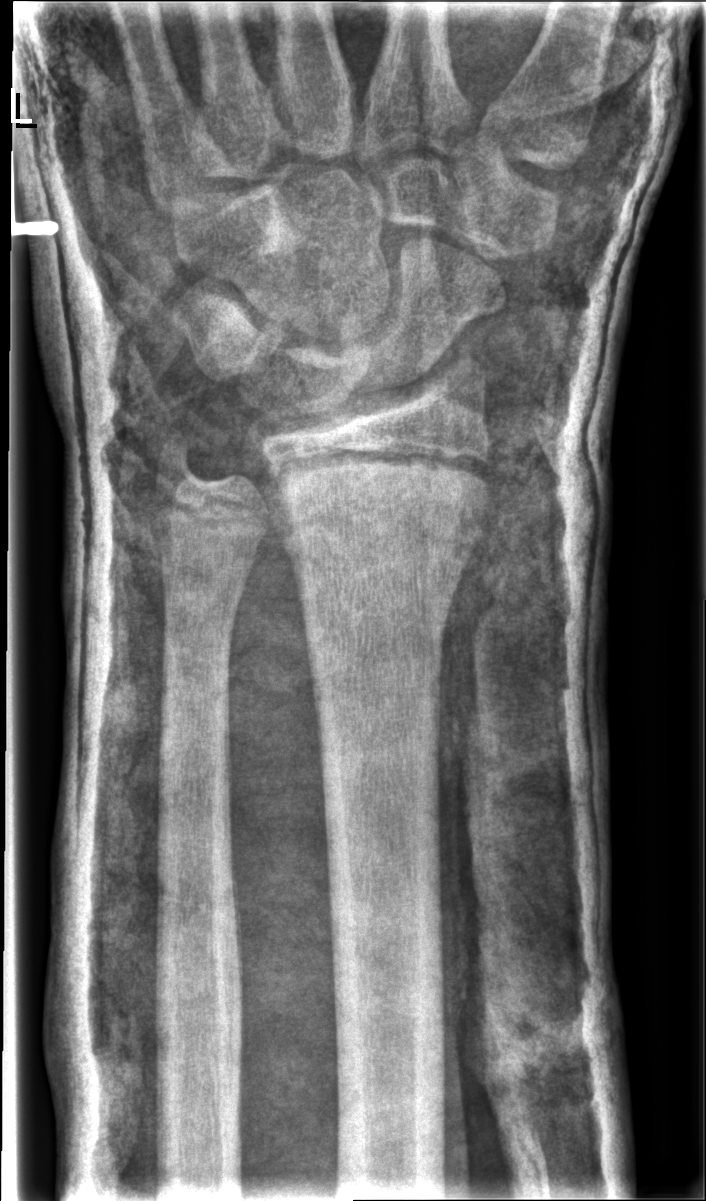 Left wrist plain radiograph of the wrist, PA/AP view, imaged through cast
Q: Is there a fracture?
A: Fx present but not clearly seen in this view